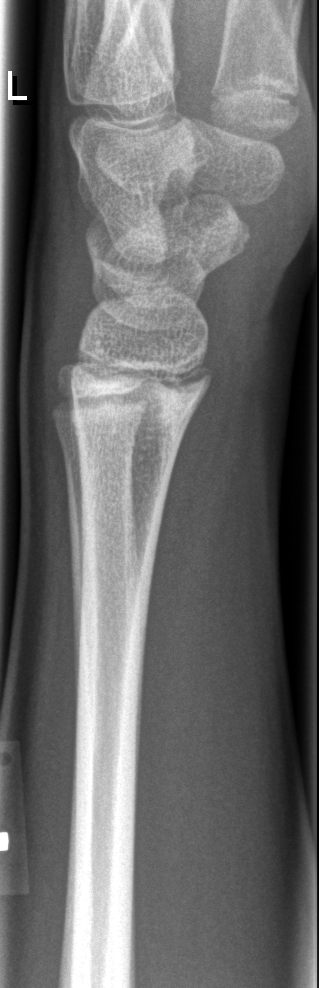 Lateral projection | L wrist XR | 13y M
FINDINGS — No fracture annotation.